Left wrist plain film; frontal view; male, 12.2 yo; presentation radiograph; image size 681x832.

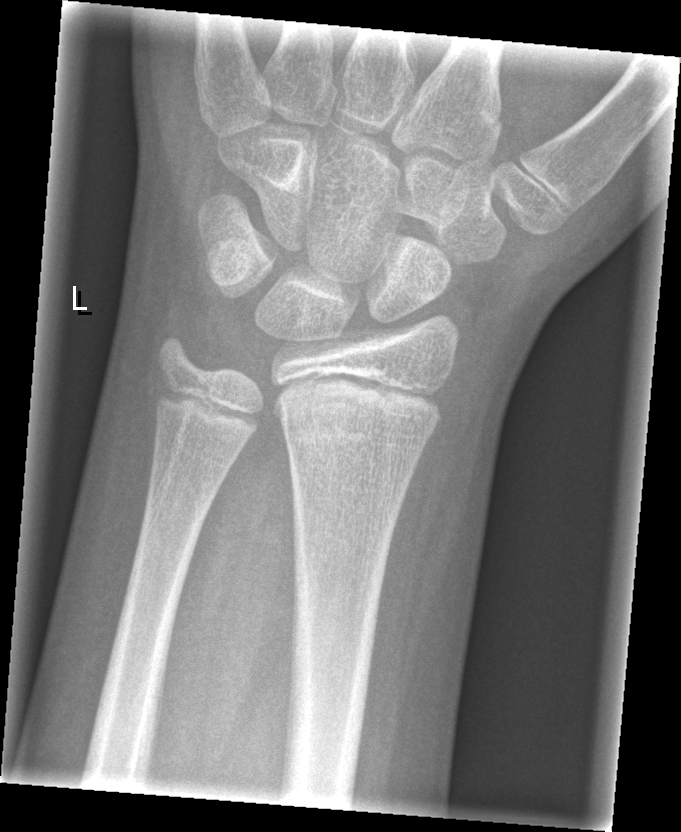

Q: Is there a fracture?
A: Fracture: present but not clearly seen in this view